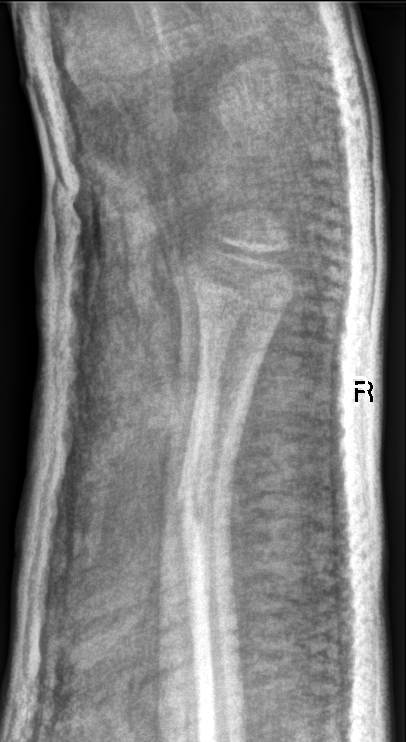
R wrist plain film; lat; cast present; Siemens
Q: Locate any fractures.
A: Fx: [x1=173, y1=472, x2=238, y2=529]